Left wrist plain radiograph of the wrist · lat projection · pediatric patient (female, age 13.5) — 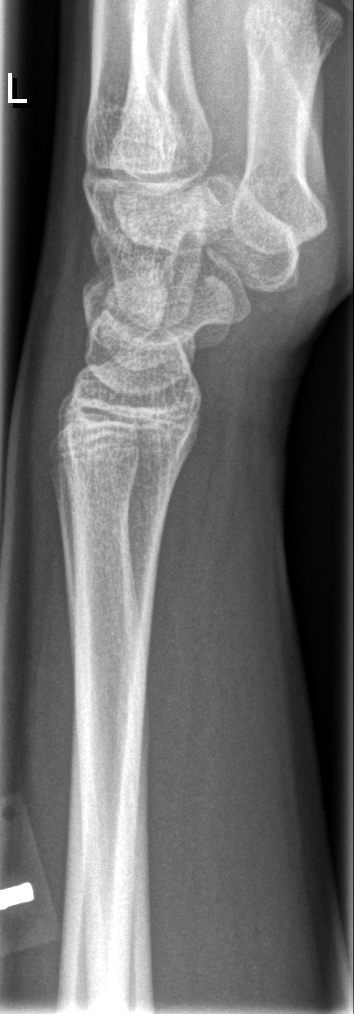
fracture: none labeled